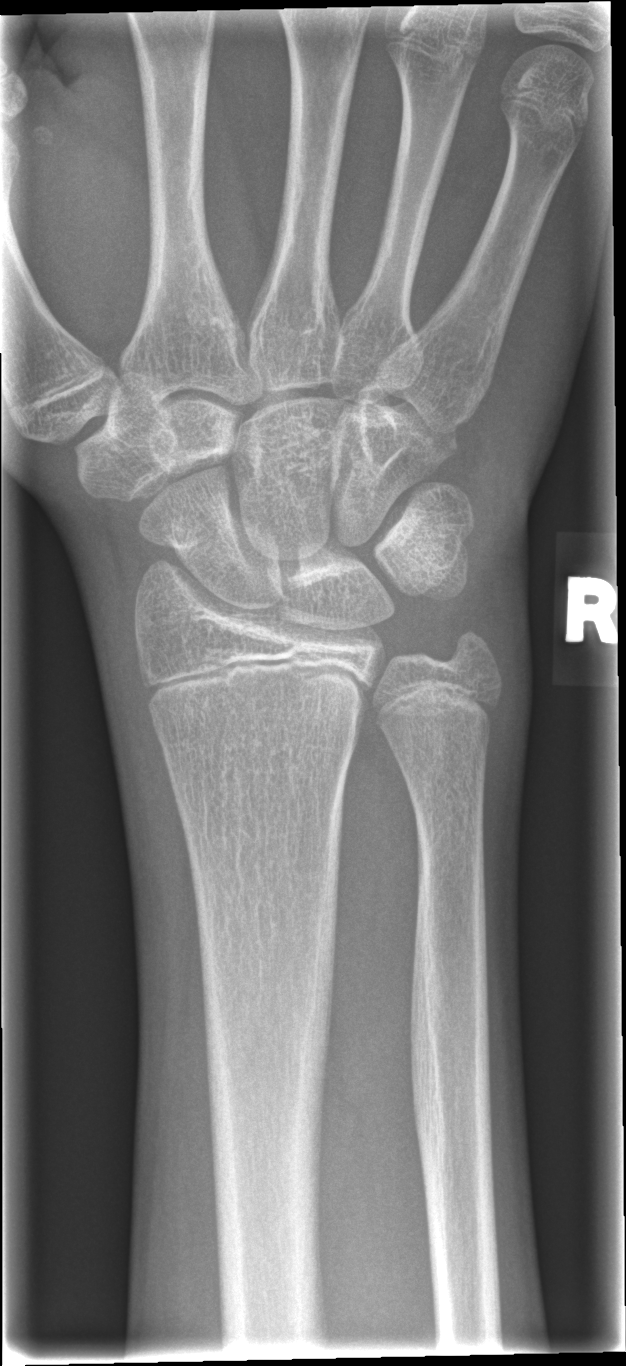

Posteroanterior view | right wrist X-ray | male, 16 yo | initial study:
Bone fracture = present but not clearly seen in this view